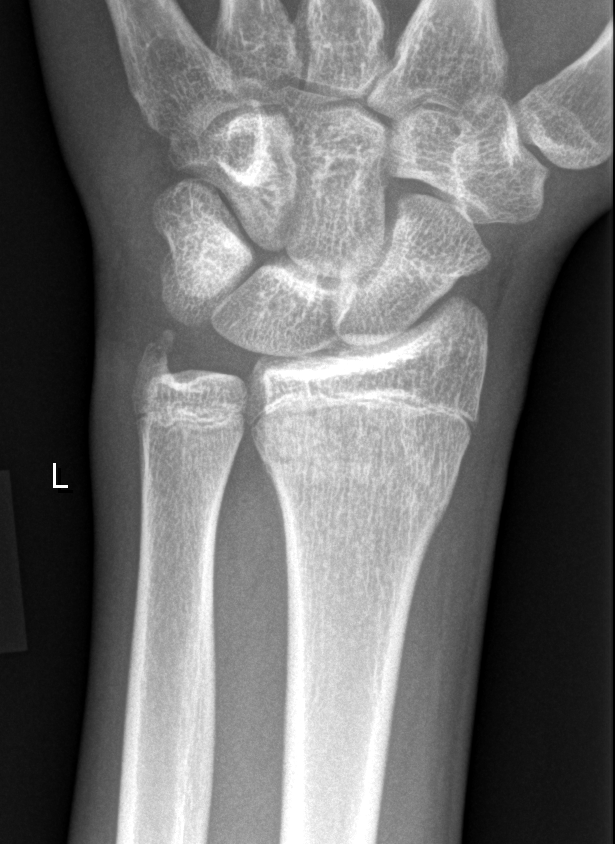
Posteroanterior · left wrist X-ray · 15.5-year-old male · image width 88.6 mm —
# pixel coordinates, top-left origin, xyxy
ao: 23r-M/3.1; 23u-E/7
fracture: 2 @ (253, 435, 458, 527) (129, 323, 195, 393)